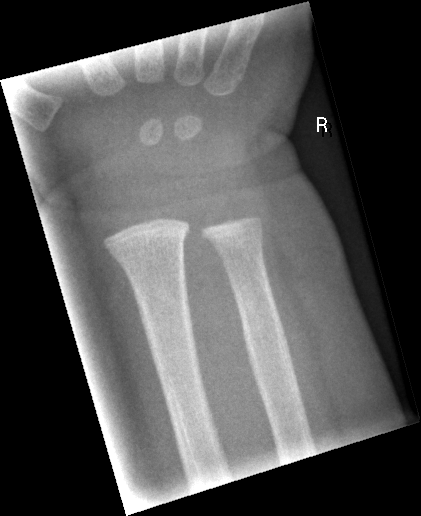
PA/AP · R plain radiograph of the wrist · initial study:
Q: Is there a fracture?
A: Fracture: none labeled